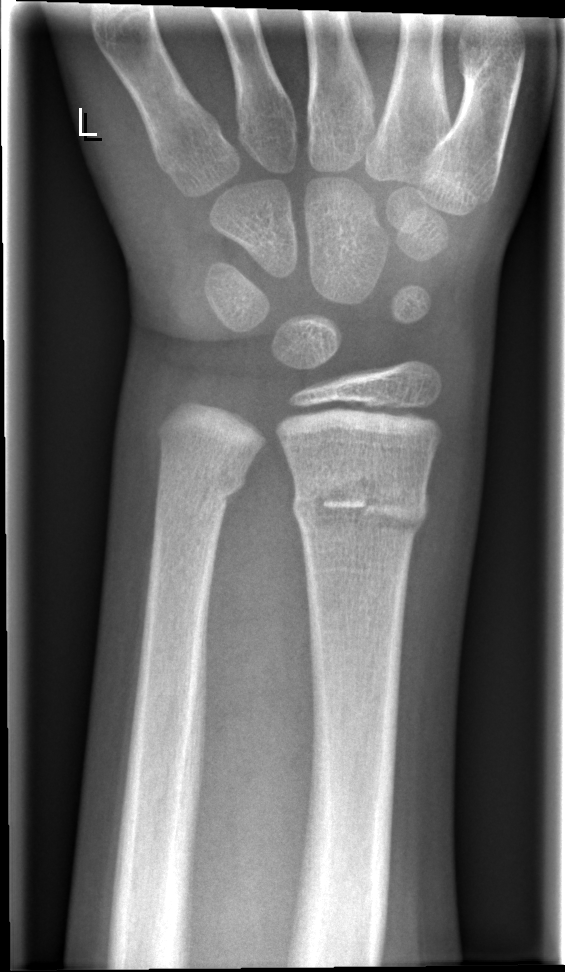

Left wrist XR; AP.
Fracture classified AO/OTA 23-M/2.1.
Fracture identified at (288, 471, 431, 545) (153, 456, 257, 516).